L wrist X-ray, PA/AP view, age 7.1 y, boy, Siemens, 442x1208. 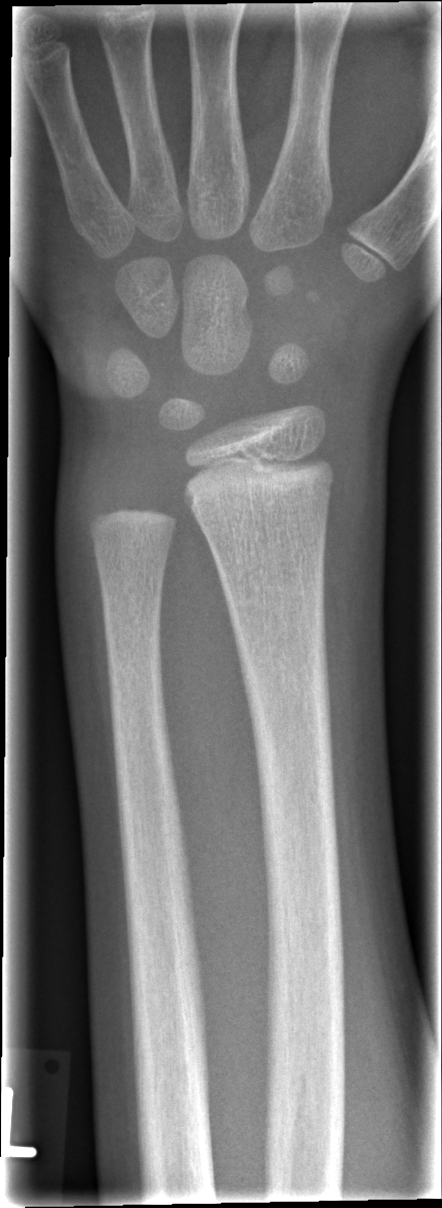 AO/OTA = 23r-E/1
Fracture = 1 @ <181,445>-<337,521>